PA/AP view, left wrist radiograph, boy, 3.3 yo:

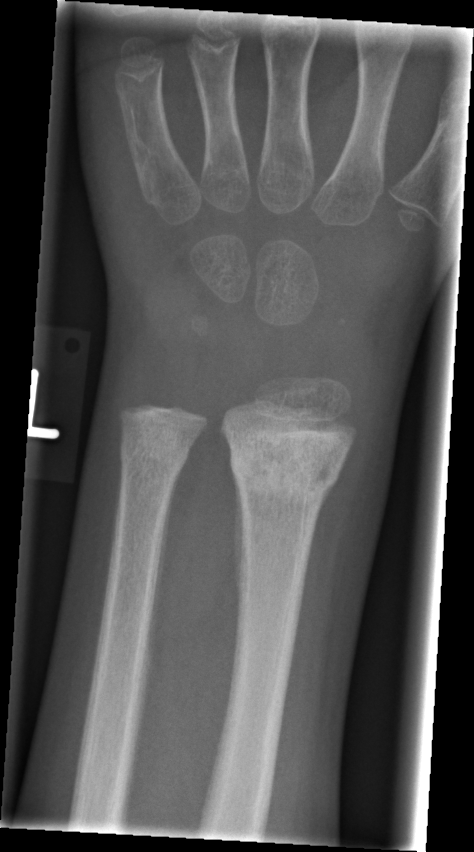

(coordinates are [x1, y1, x2, y2] in image pixels)
Q: Is there a fracture?
A: Fractures — 226 430 345 503; 119 441 190 480
Q: Any periosteal thickening?
A: One periosteal new bone at 233 475 246 615
Q: What is the AO/OTA classification?
A: AO code 23r-M/3.1; 23u-M/2.1